Frontal view; right wrist pediatric wrist radiograph; subsequent exam

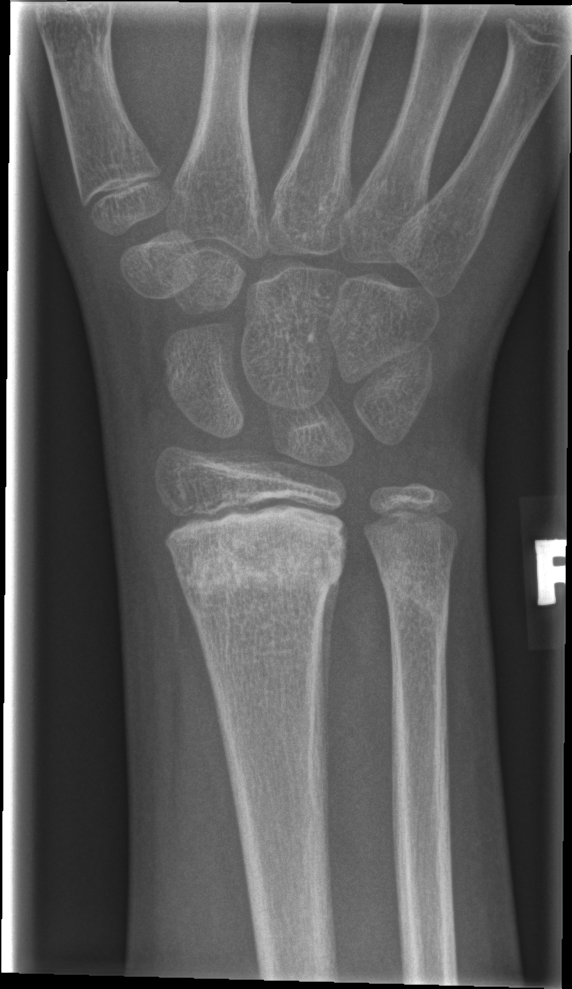 FINDINGS: (boxes as x1,y1,x2,y2 (top-left / bottom-right, pixel units)) Decreased bone density (osteopenia). Bone fractures — [x1=157, y1=499, x2=349, y2=606] [x1=375, y1=556, x2=452, y2=637]. AO/OTA classification: 23r-E/2.1; 23u-M/2.1. Periosteal new bone identified at [x1=320, y1=584, x2=337, y2=730].